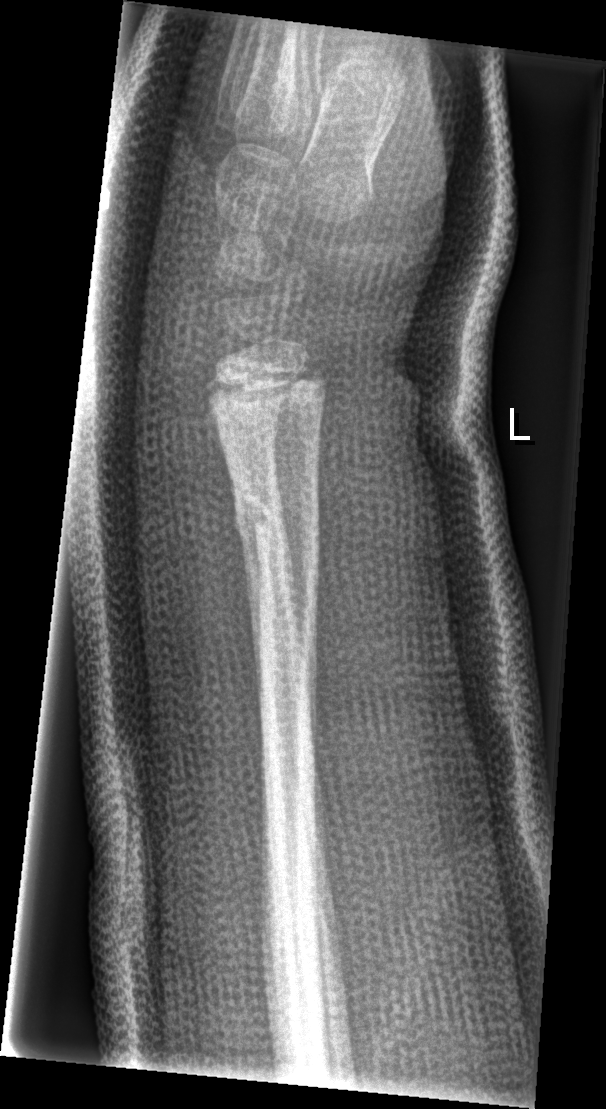
Lateral, Lt wrist X-ray, pediatric patient (male, age 7.4), cast present:
FINDINGS — Fracture — 230 481 324 558. AO code 23-M/2.1.